R plain radiograph of the wrist; PA projection

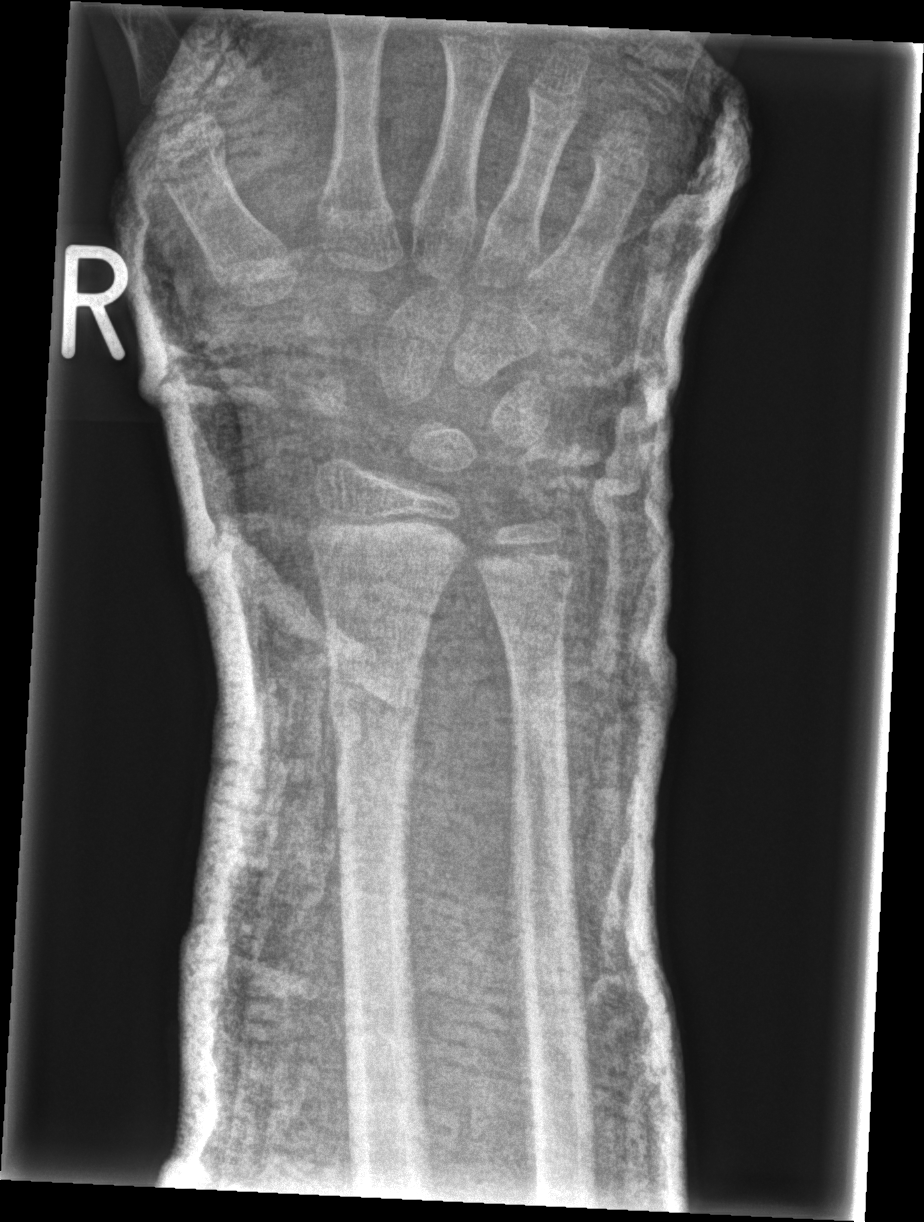

(coordinates are [x1, y1, x2, y2] in image pixels)
Q: What is the AO/OTA classification?
A: AO code 23r-M/3.1; 23u-M/2.1
Q: Fracture present?
A: Bone fracture: 483,558,585,631 | 327,677,422,752